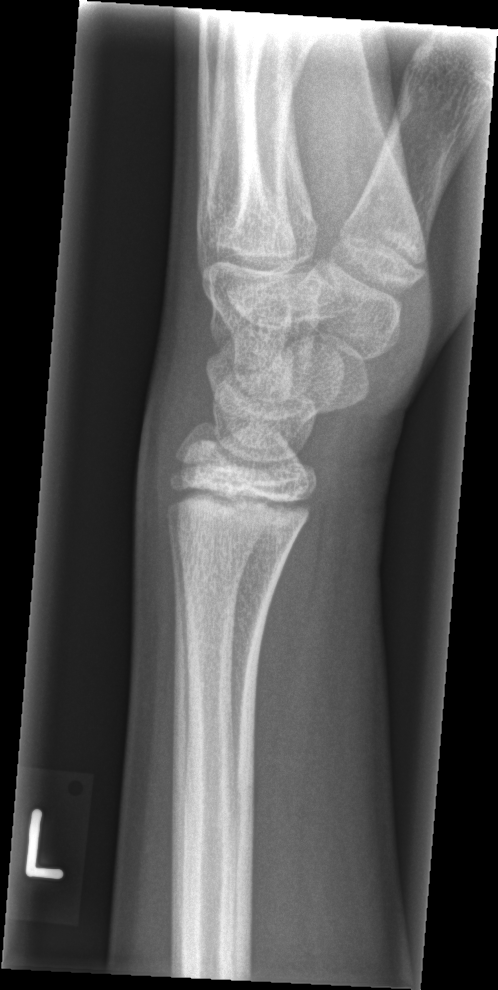 Lateral projection; left plain radiograph of the wrist; 12.7y F; acquired on Siemens —
fracture: present but not clearly seen in this view
AO code: 23u-E/7